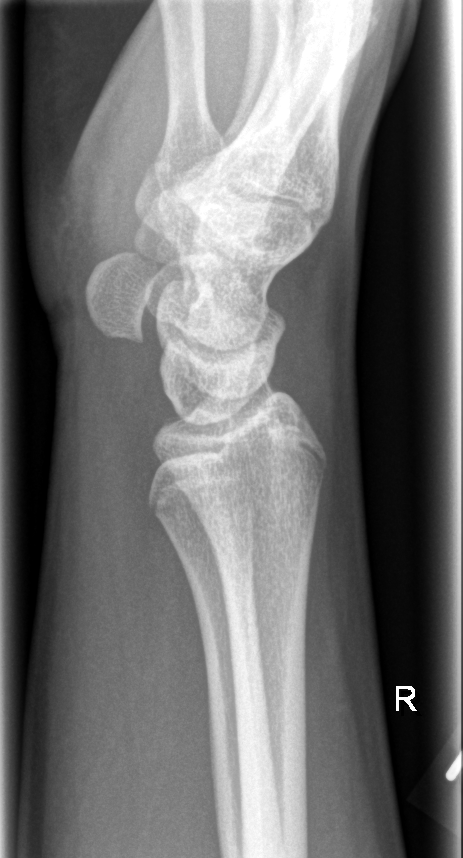

Lateral view · right wrist plain film · age 15.1 y, female
Fx = none labeled